AP projection | right wrist plain radiograph of the wrist | presentation radiograph.
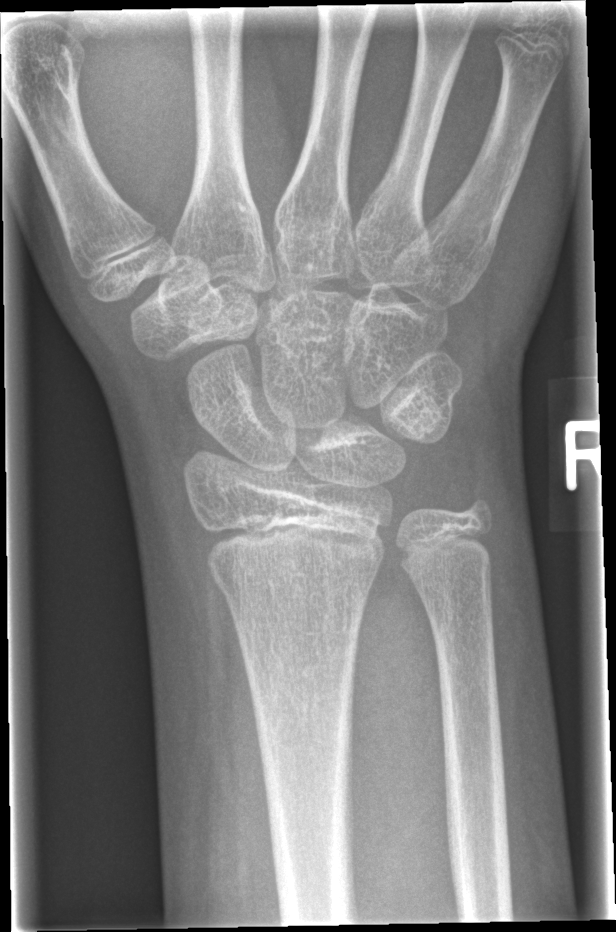
FINDINGS — Fracture: none labeled.